Lat view; left wrist plain film; 15.3-year-old boy; initial study; image size 402x878.
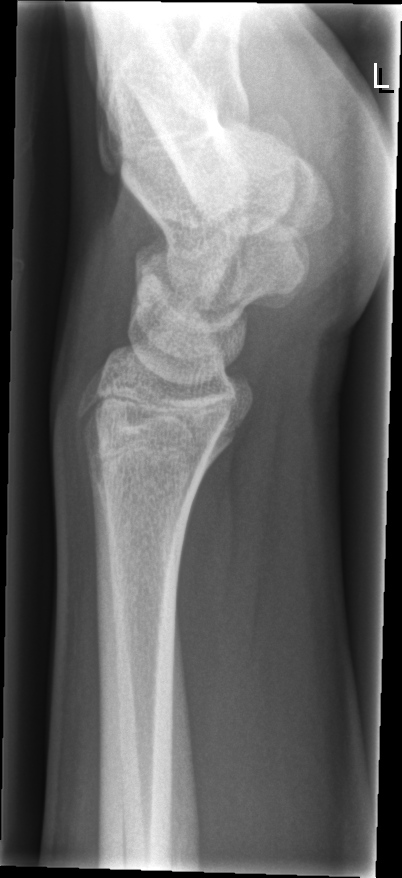   ao: 72B(c)
  fracture: present but not clearly seen in this view